PA projection, left wrist X-ray.

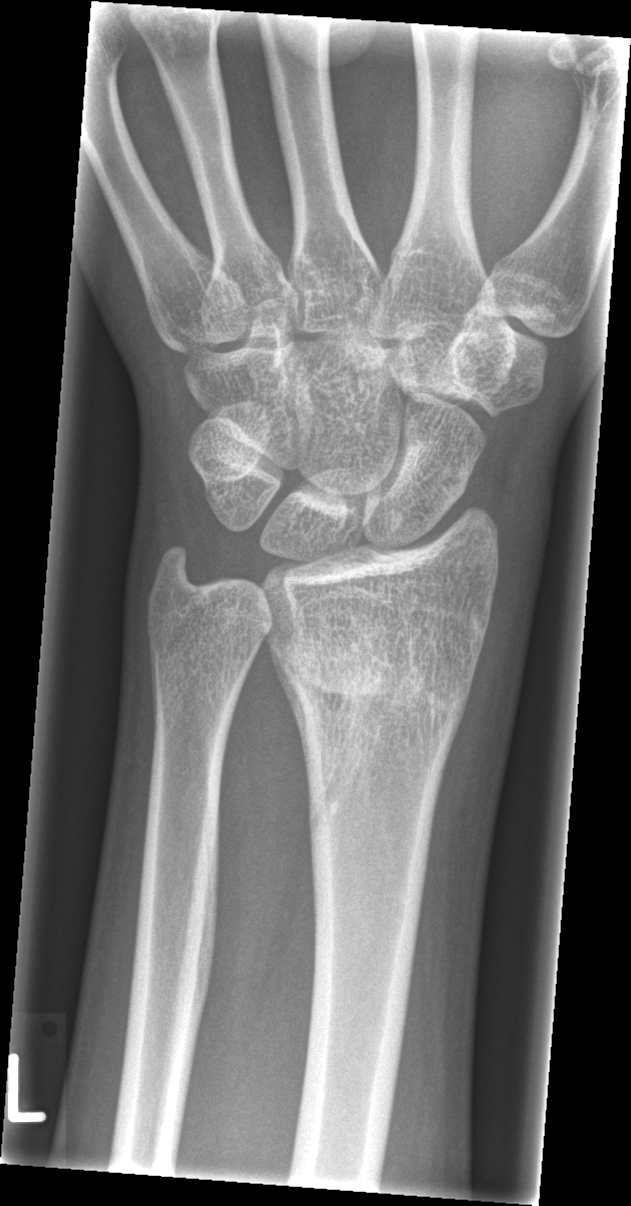
Q: Locate any fractures.
A: One bone fracture at (left=265, top=621, right=480, bottom=739)